Left plain radiograph of the wrist, lat view, female, 6 yo, index exam:

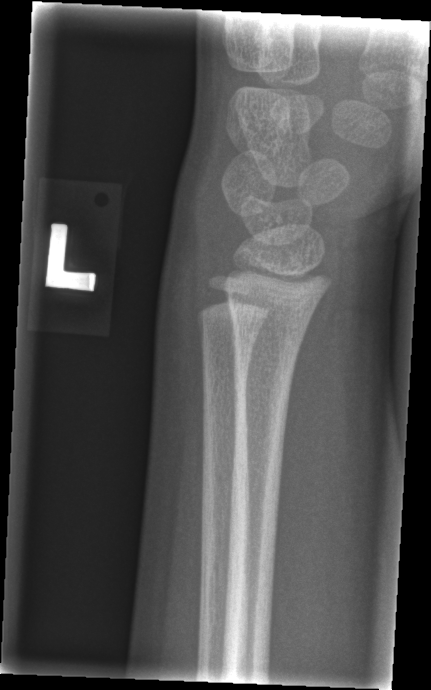 FINDINGS: Fracture: none labeled.